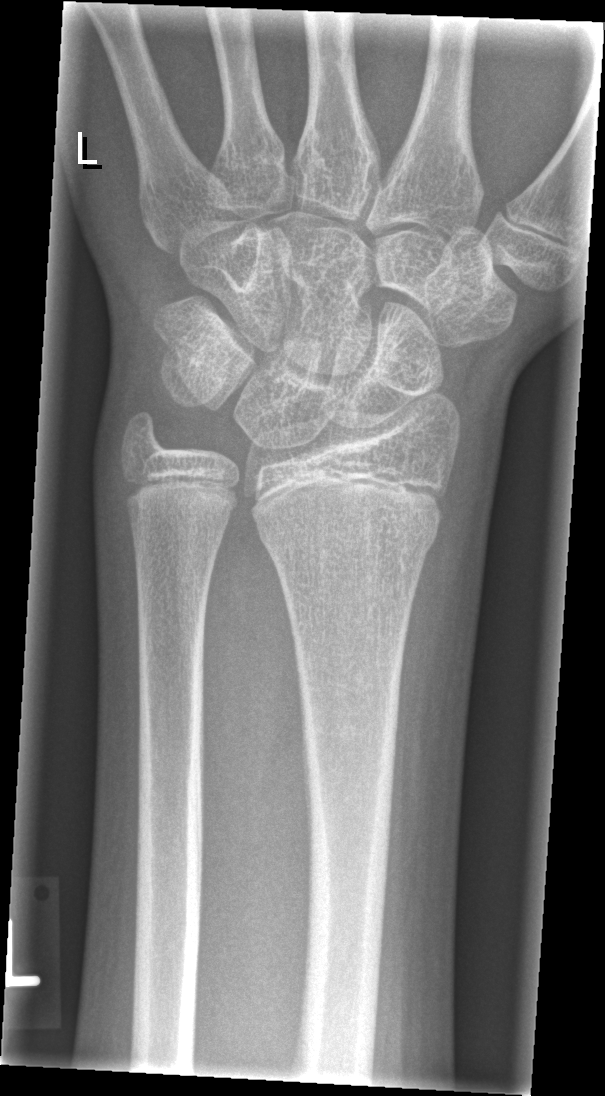 Frontal projection; Lt wrist radiograph; presentation radiograph.
Fracture: (left=264, top=524, right=440, bottom=581).